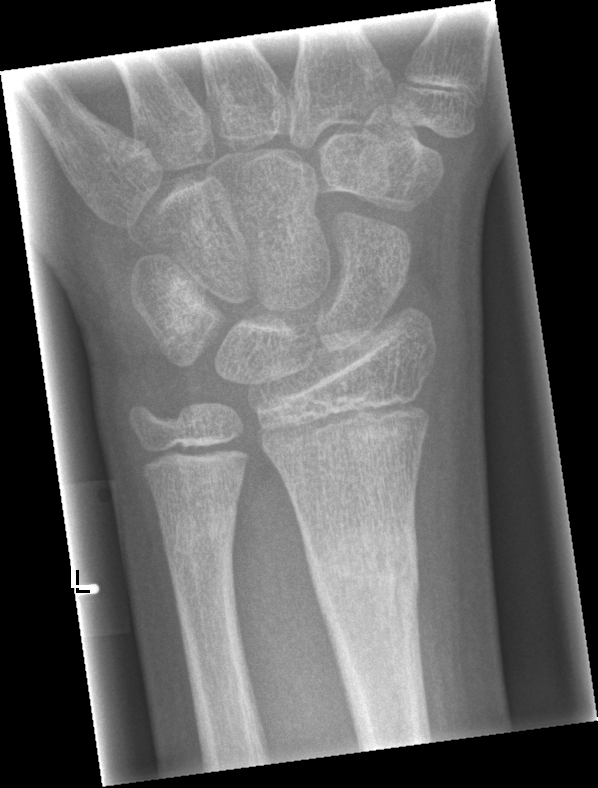 PA/AP view | L wrist radiograph | follow-up study:
Two bone fractures at bbox(304, 527, 424, 605); bbox(158, 504, 240, 564).
AO/OTA classification: 23-M/2.1.